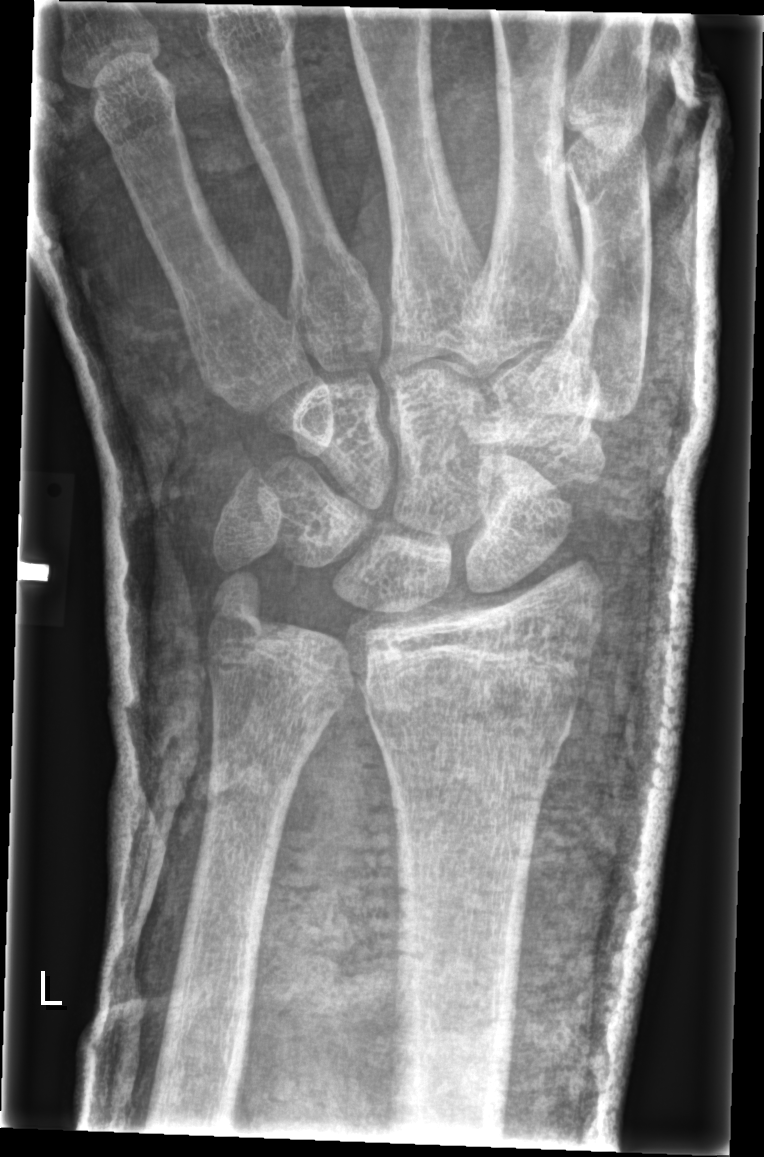

Posteroanterior projection | Lt wrist X-ray | follow-up | cast in situ | image width 110.0 mm:
Fractures — bbox(356, 645, 588, 763) bbox(203, 568, 293, 646).